Left wrist plain film | lateral projection | age 12.6 y, girl | cast in situ.
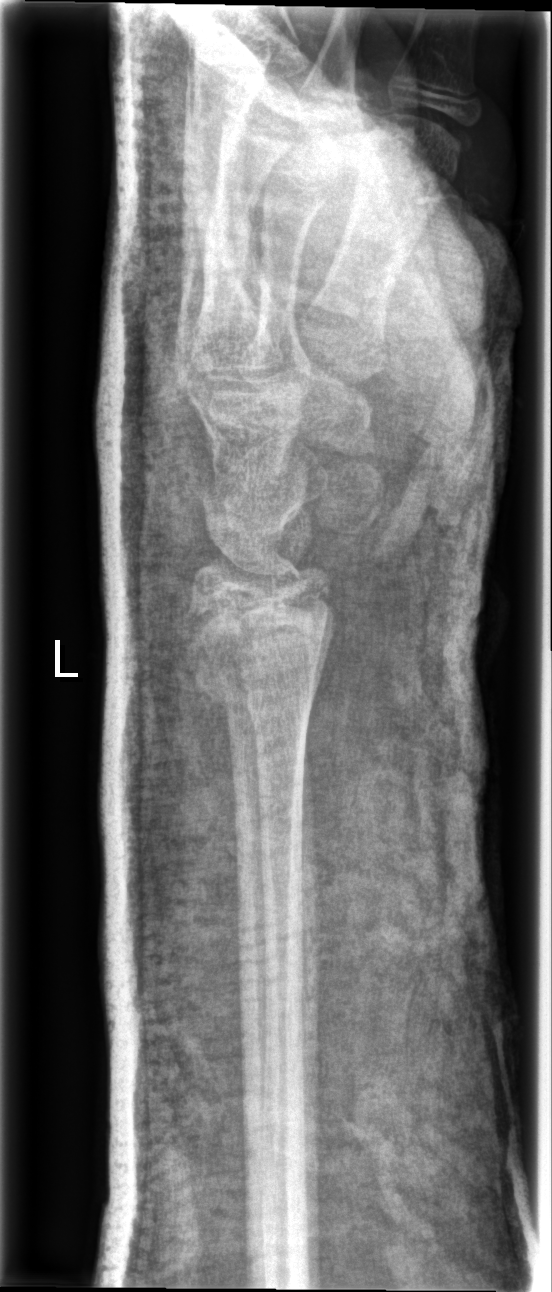
Fracture classified AO/OTA 23r-M/3.1; 23u-E/7.
One Fx at [x1=177, y1=593, x2=337, y2=716].